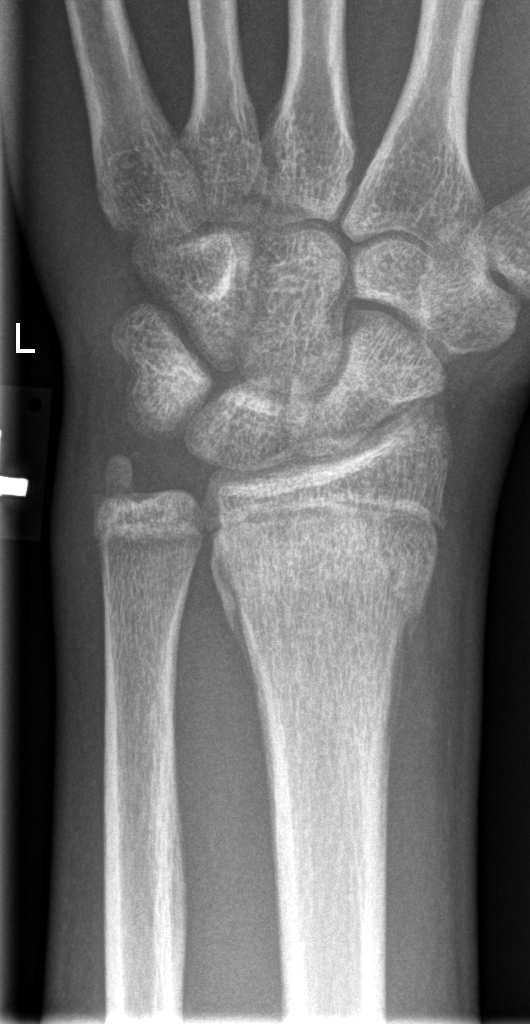

Left wrist X-ray, frontal
Periosteal thickening: 383 600 424 817
  211 536 261 709
Osteopenia: present
Fx: 208 516 437 645 | 86 447 159 534
AO code: 23r-M/3.1; 23u-E/7